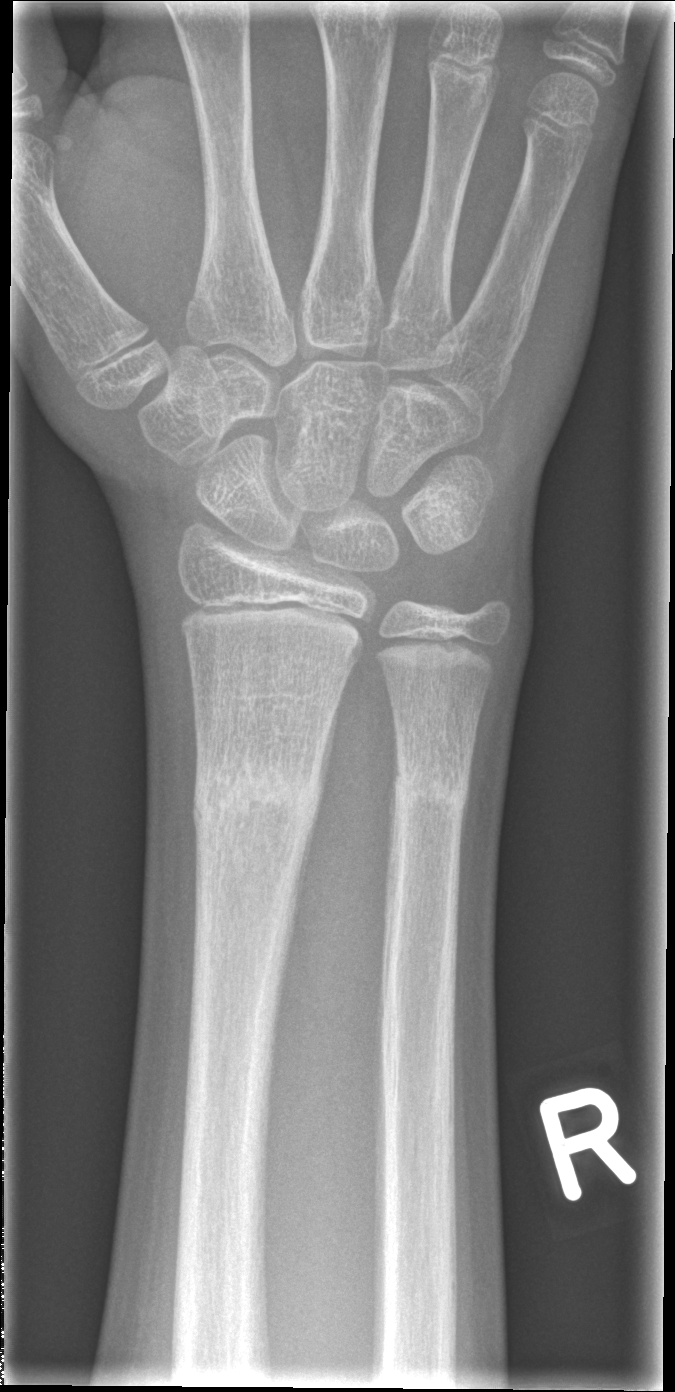 AP view; right wrist plain film; 12y M; 675x1392 —
Q: Is there a fracture?
A: Fracture identified at [190, 765, 323, 832], [388, 763, 474, 818]